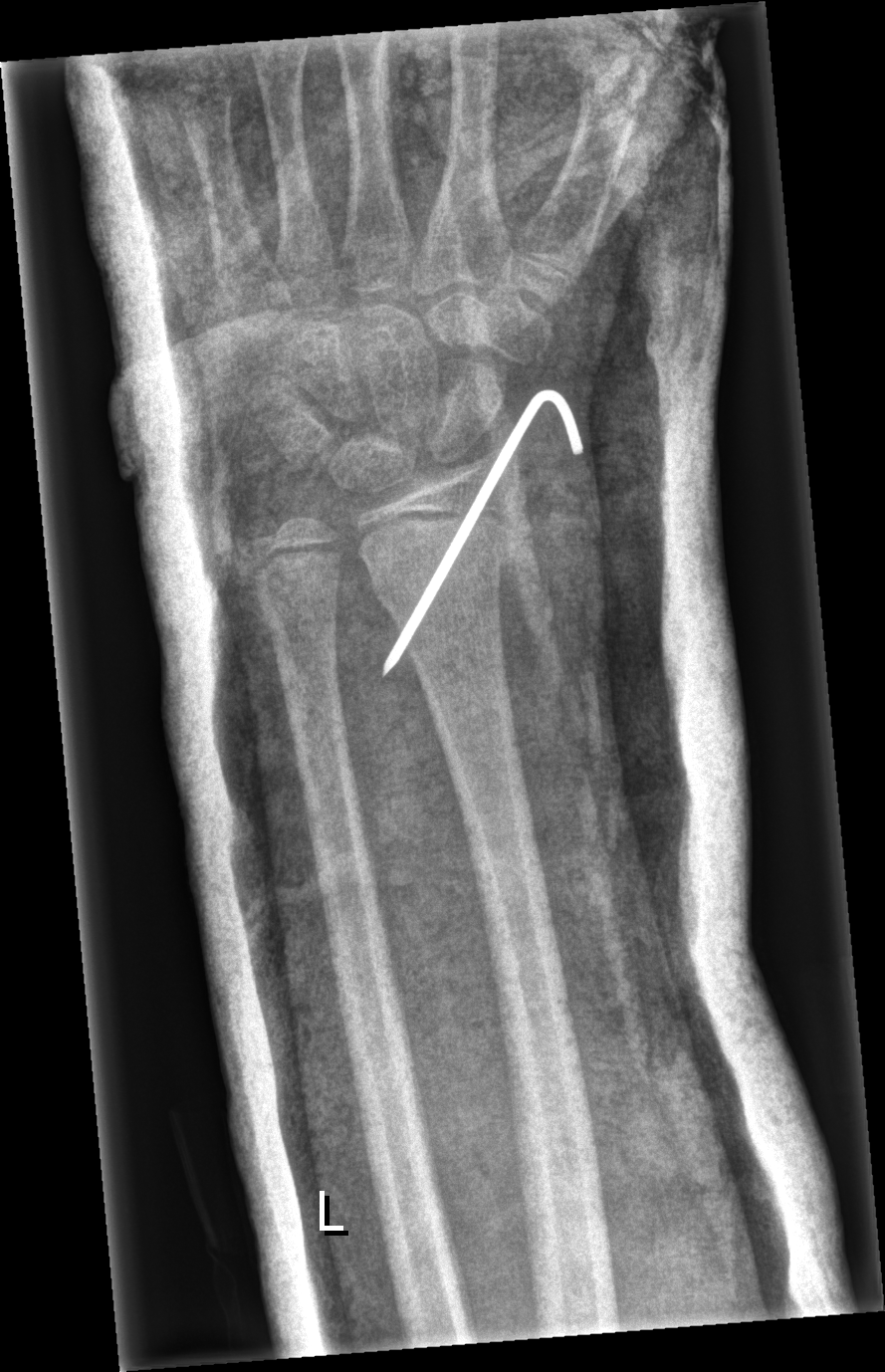 PA/AP view | left wrist XR | 10-year-old girl
Fracture classified AO/OTA 23r-E/2.1.
Fracture identified at 353,510,509,614.
Hardware — 382,385,585,679.